Lat view; left wrist X-ray; age 12.6 y, male. 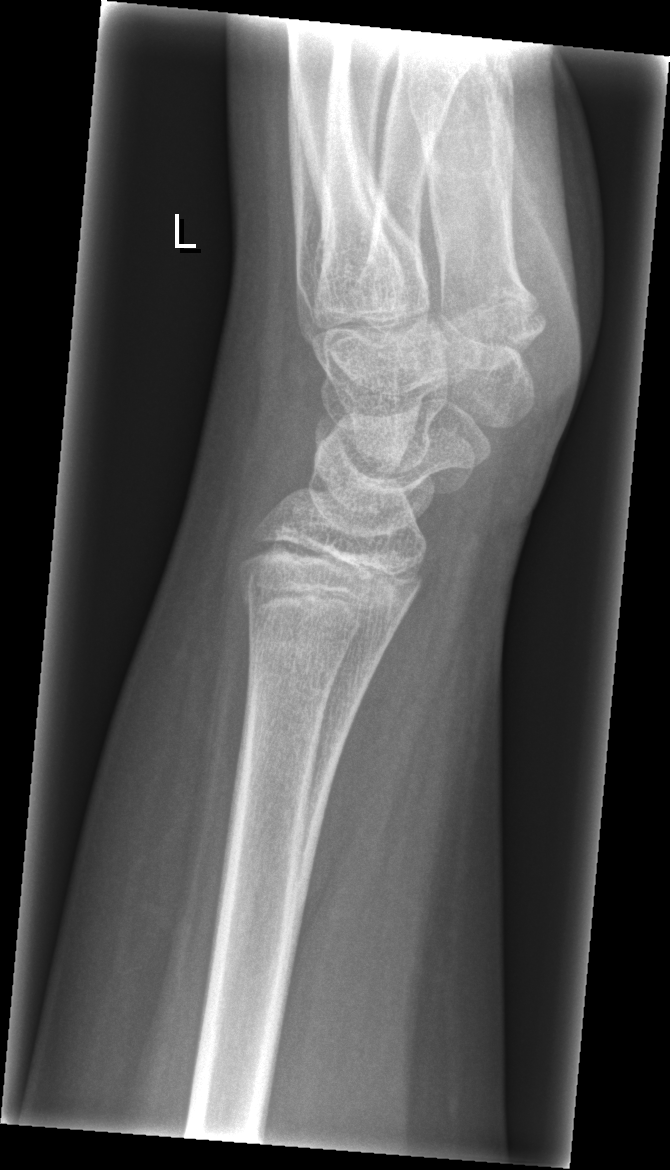
(pixel coordinates, top-left origin, xyxy)
AO code: 23r-M/2.1
Fracture: <234,572>-<411,646>